Left wrist XR · lat view —
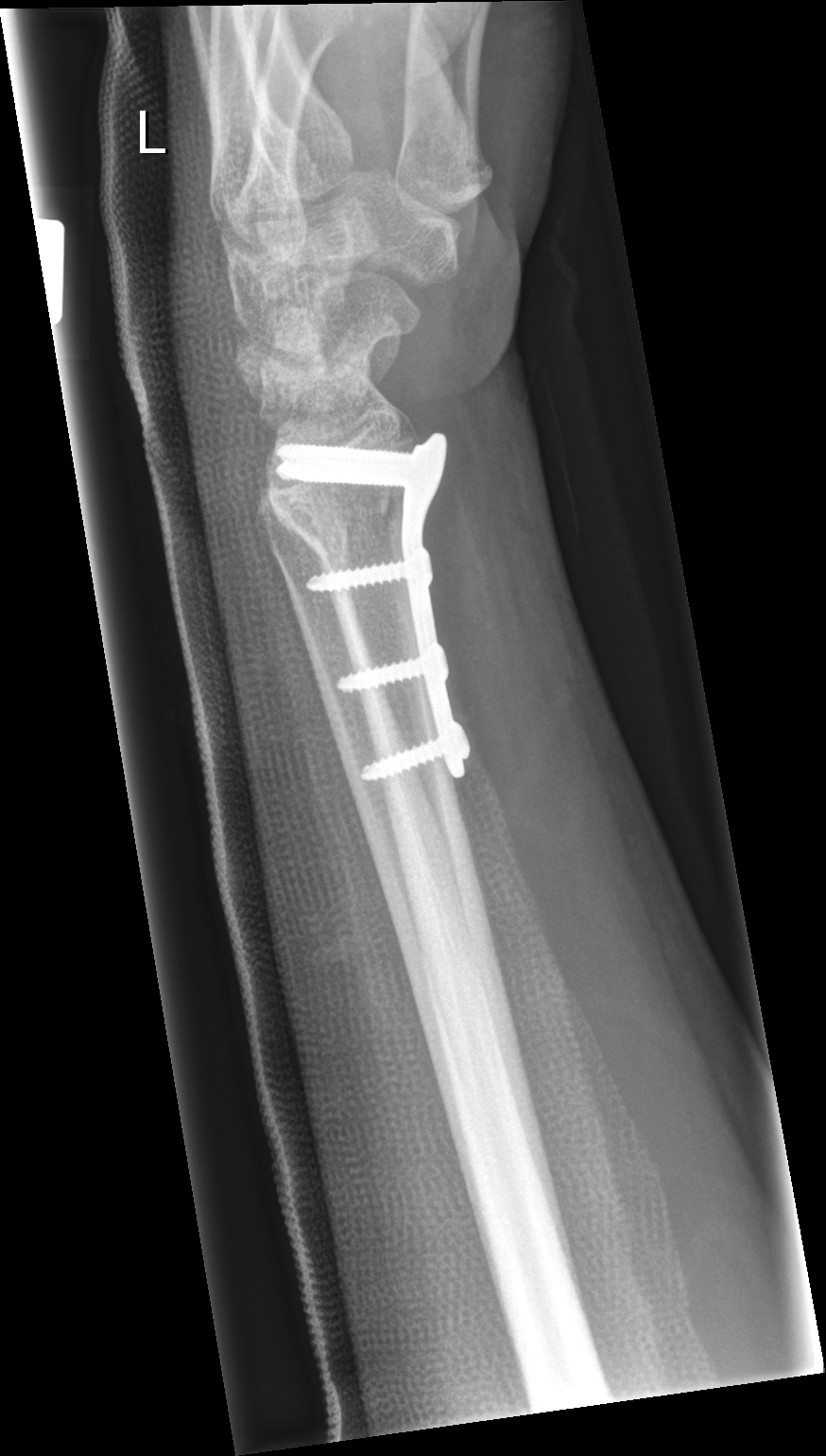

Hardware identified at (left=273, top=428, right=471, bottom=781).
Fx — (left=264, top=442, right=423, bottom=554).